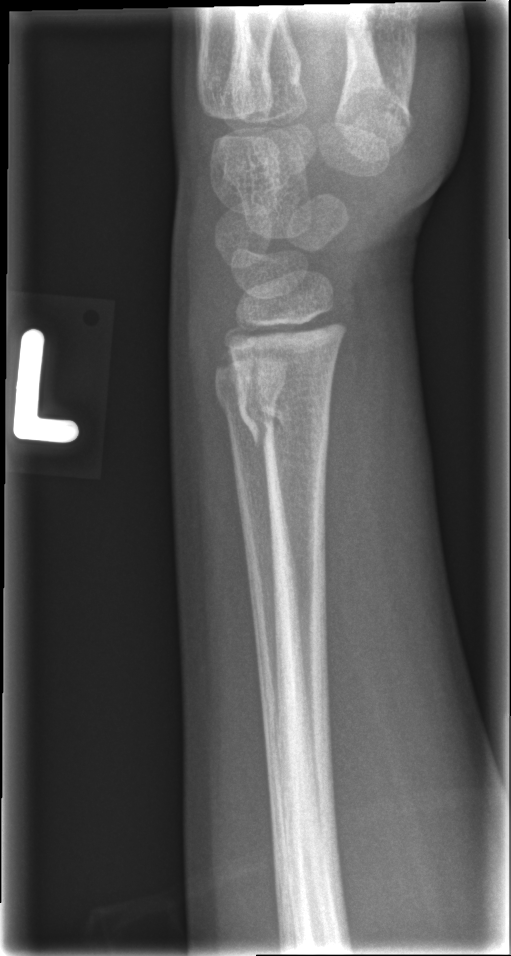 Left wrist radiograph; lat; 5.6-year-old female —
Findings: (pixel coordinates, top-left origin, xyxy) Fracture classified AO/OTA 23-M/2.1. Bone fracture identified at (233, 364, 334, 456) (209, 370, 291, 428). Pronator sign — (321, 310, 380, 620).